Lateral projection · L wrist radiograph · 16-year-old female · image width 87.6 mm — 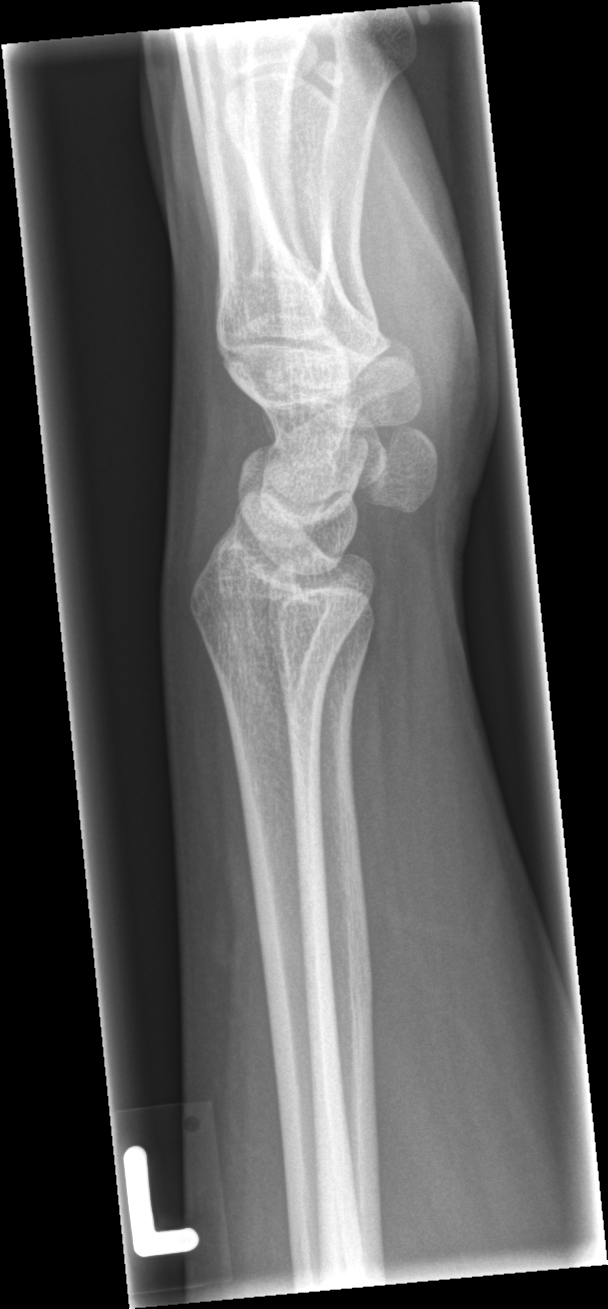 Fx: none labeled